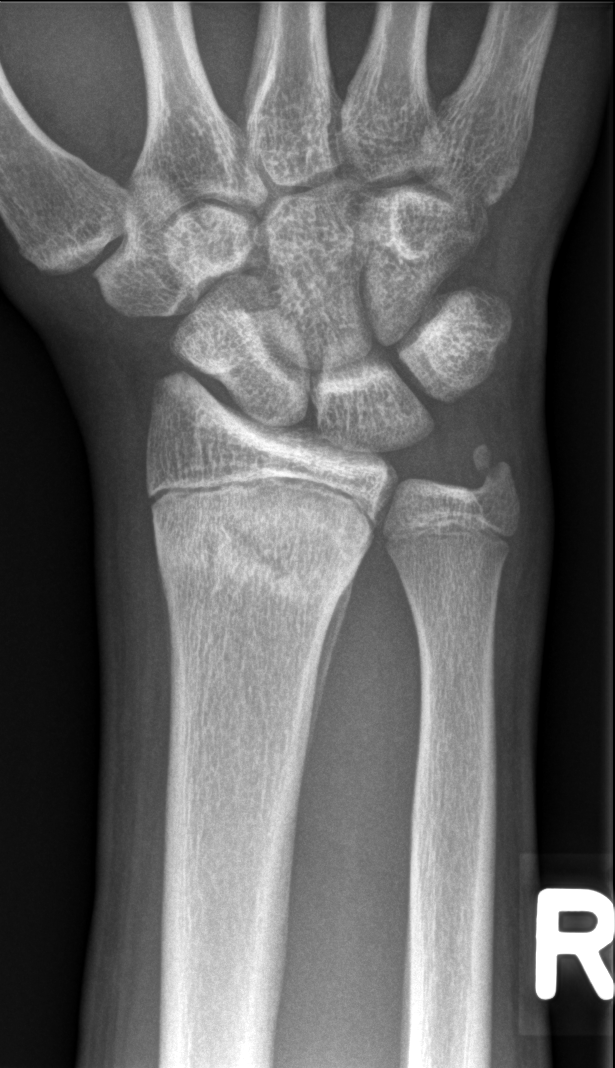 R wrist plain film · PA/AP projection:
Fx = (151, 483, 381, 615) (448, 439, 524, 517)
AO/OTA = 23r-M/3.1; 23u-E/7
Periosteal new bone = (301, 573, 355, 788)